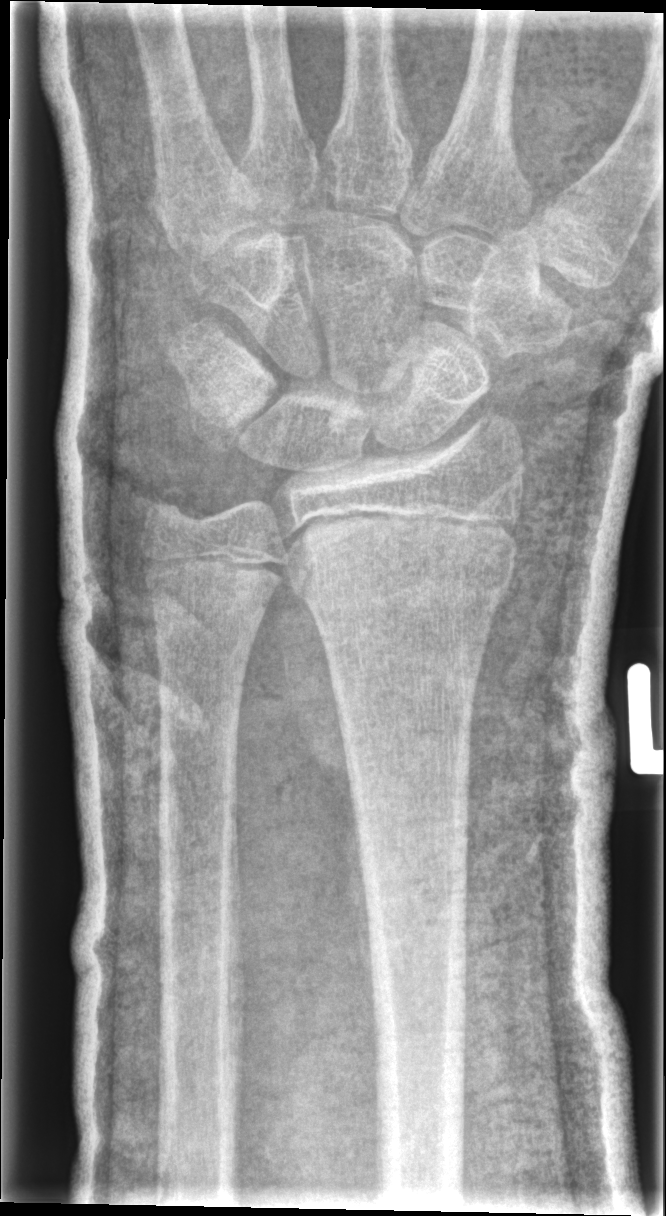 Frontal projection, Lt plain radiograph of the wrist, 14.7y M, follow-up study, 666x1216.
Findings: AO/OTA classification: 23r-E/2.1; 23u-E/7. Fracture identified at 276 504 525 626
  134 466 206 543.